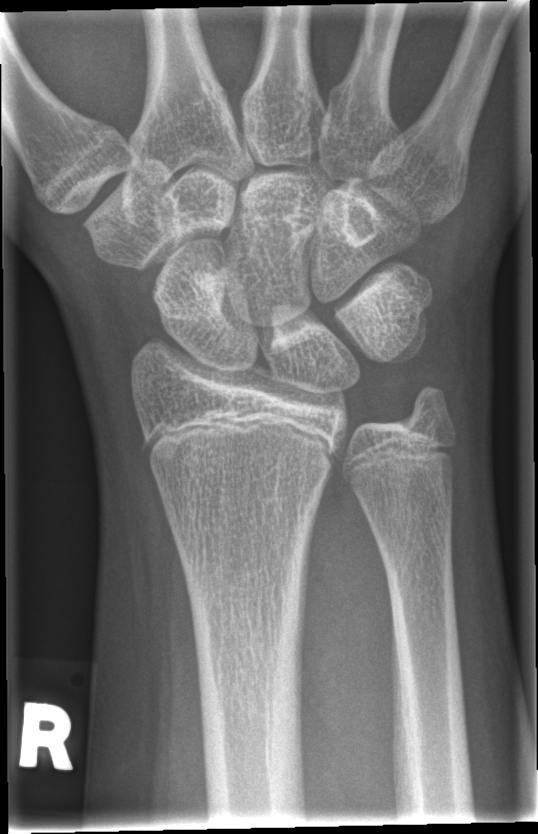 Posteroanterior view · right wrist XR · 15.6y F · acquired on Siemens:
No Fx annotated.